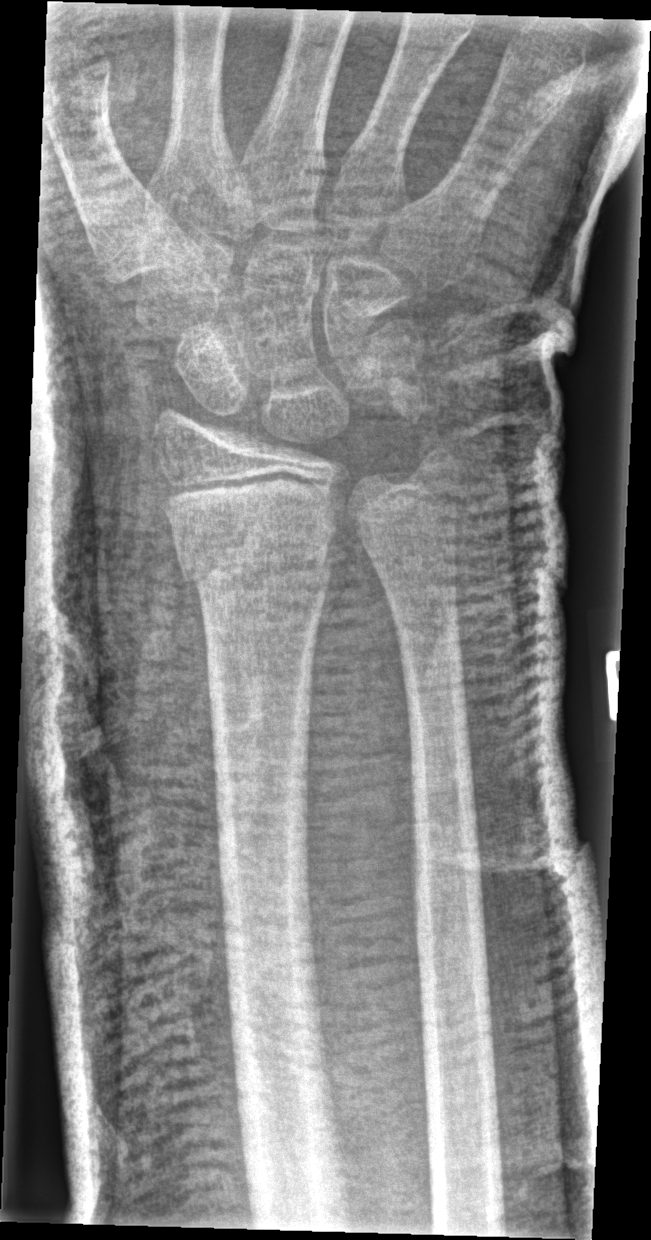
PA view, Rt wrist X-ray, cast present, image 93.7 mm wide, 651x1240.
- Boxes as x1,y1,x2,y2 (top-left / bottom-right, pixel units).
- Fx identified at bbox(173, 527, 335, 617).